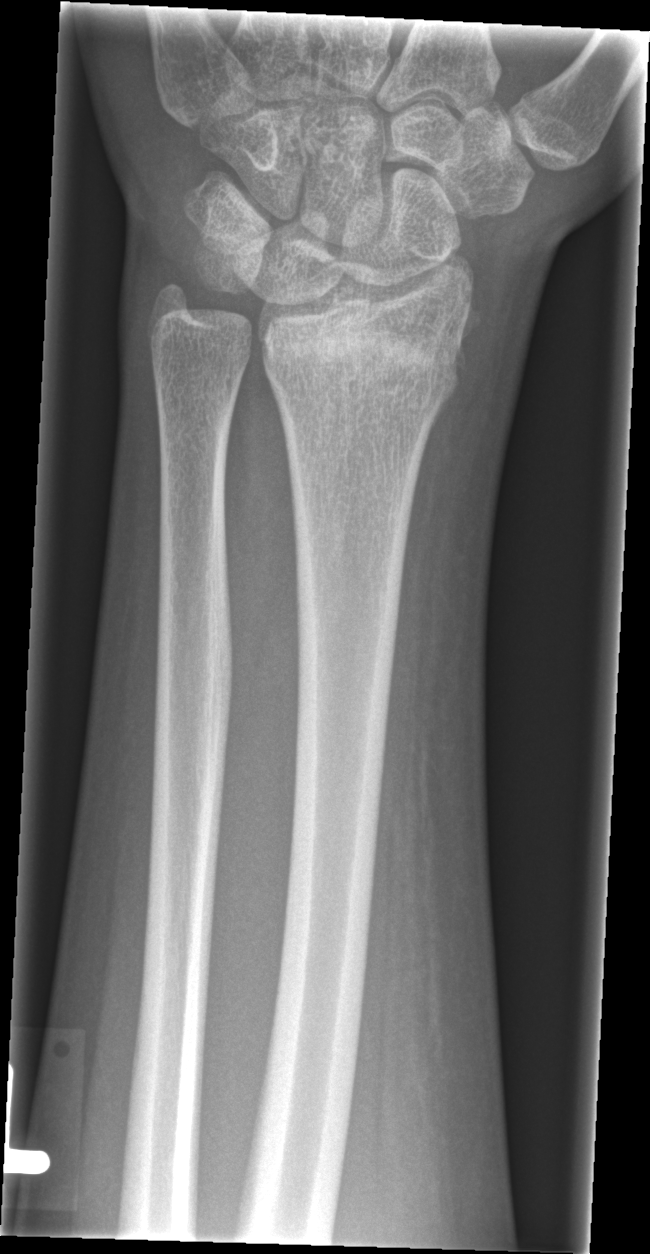

Left pediatric wrist radiograph · posteroanterior view:
Fracture classified AO/OTA 23r-M/3.1; 23r-E/7.
One Fx at bbox(261, 323, 465, 399).